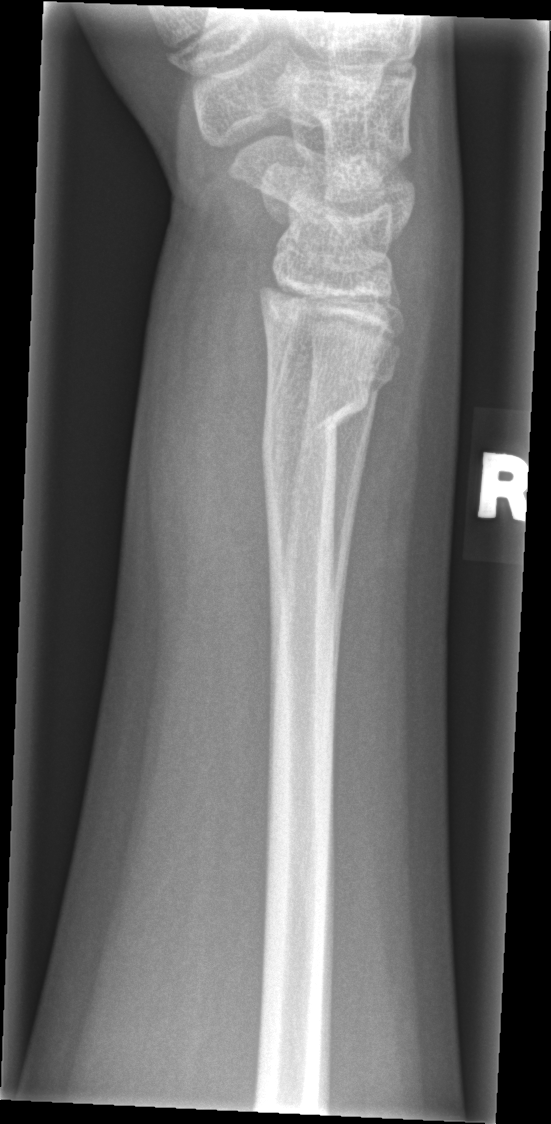
Lateral projection; right wrist XR; 9.7-year-old female; Siemens —
FINDINGS — Positive pronator fat-pad sign — [216, 305, 275, 670]. Bone fracture identified at [258, 376, 373, 464], [305, 371, 399, 404]. AO/OTA classification: 23-M/2.1. Soft-tissue swelling — [128, 259, 281, 705].